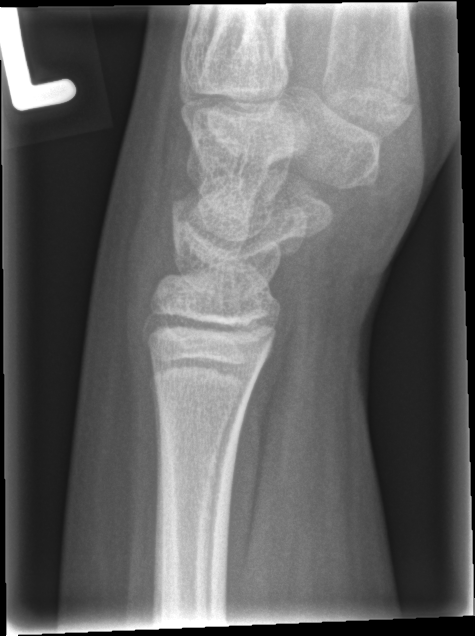 Lt wrist XR | lat projection —
Fx: none labeled